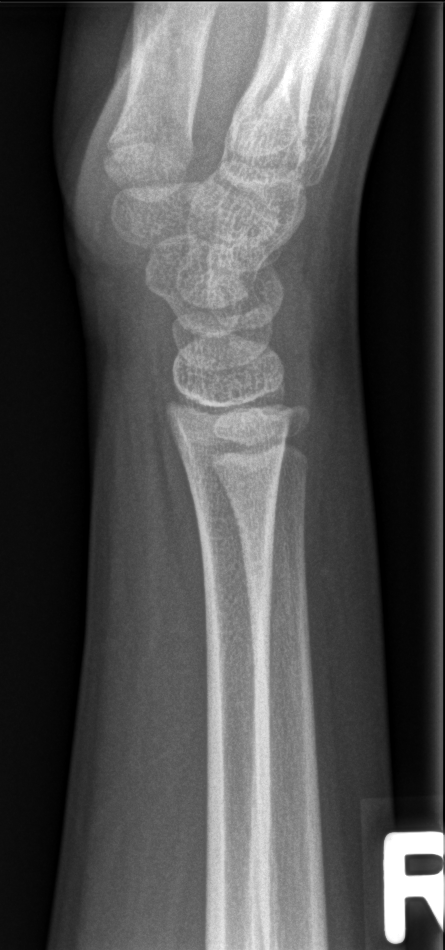
Lat; Rt wrist radiograph; presentation radiograph; 445 by 950 pixels —
Q: Any fracture seen?
A: No fracture bounding box